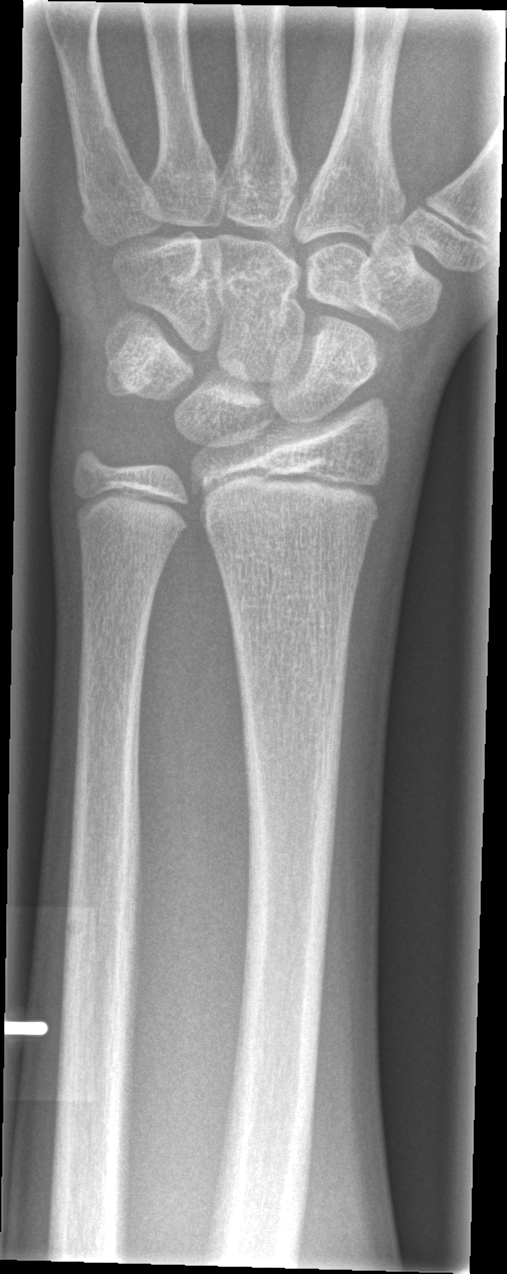
AP view · L plain radiograph of the wrist · 12.9y M · index exam · 73.0 mm image width · 507 by 1274 pixels:
Q: Locate any fractures.
A: Fracture: none labeled